Left wrist plain film · PA · image size 713x854.
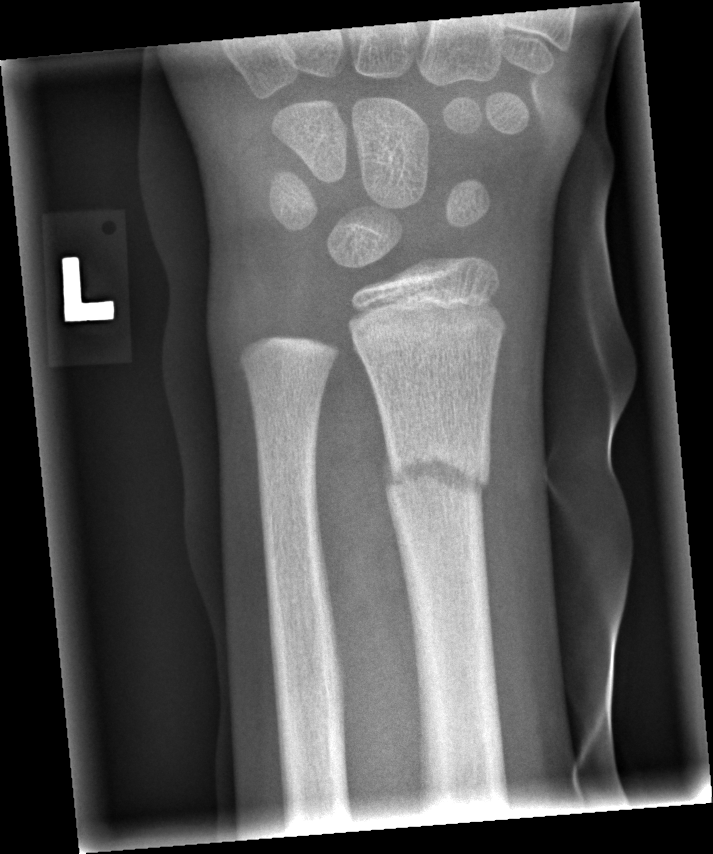

FINDINGS: Fracture — bbox(379, 432, 493, 509). AO code 23r-M/3.1.